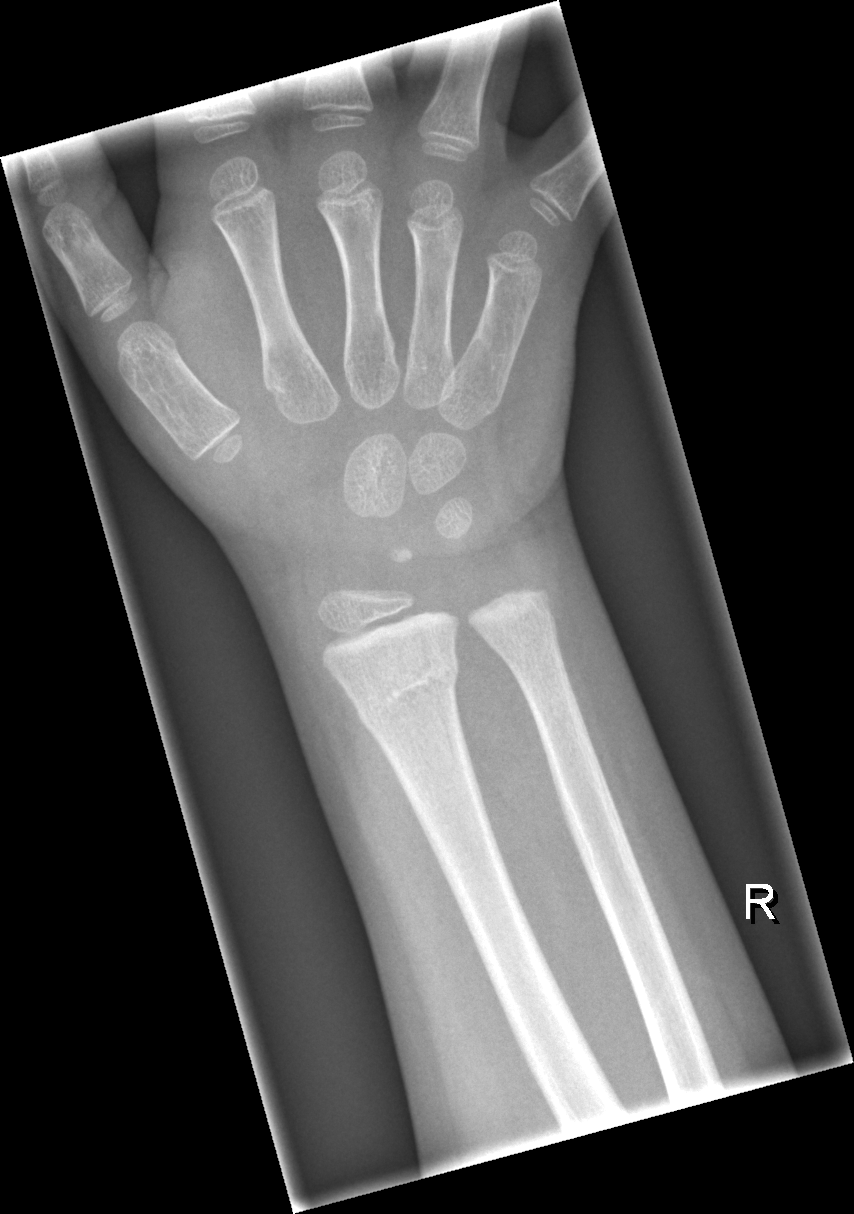 Right wrist X-ray | PA/AP projection.
(bounding boxes in image-pixel xyxy)
Fx: 2 @ 352 650 463 734
  484 608 561 658